Lt plain radiograph of the wrist, AP view, age 15 y, male. 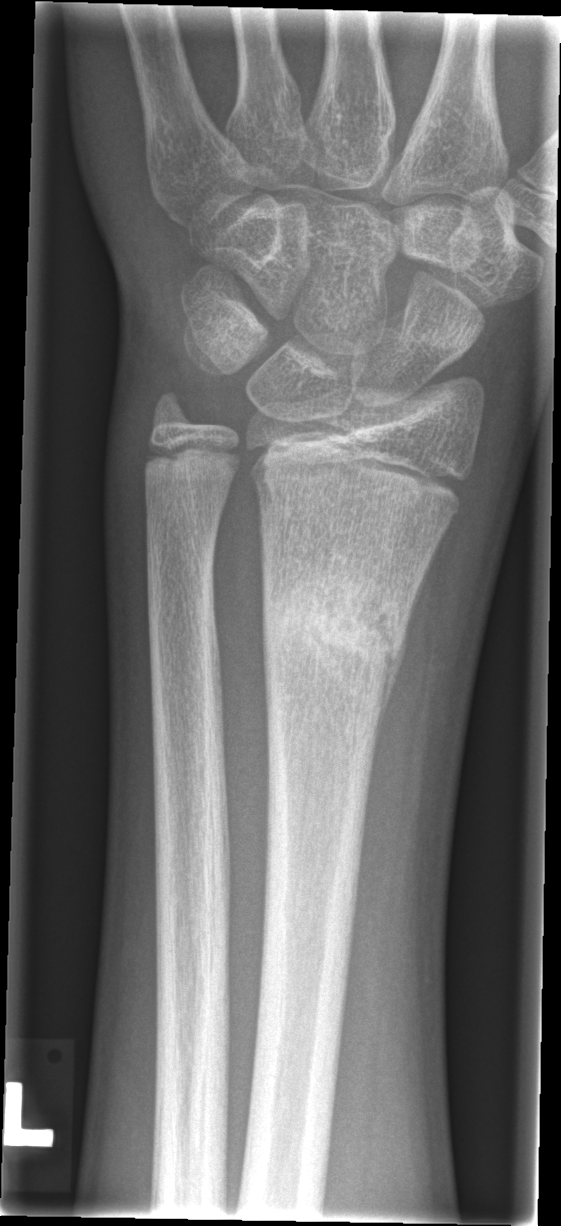

One periosteal reaction at (375, 600, 415, 752).
Osteopenic.
Bone fracture: (259, 554, 412, 718), (146, 378, 195, 430).
AO code 23r-M/3.1; 23u-E/1.